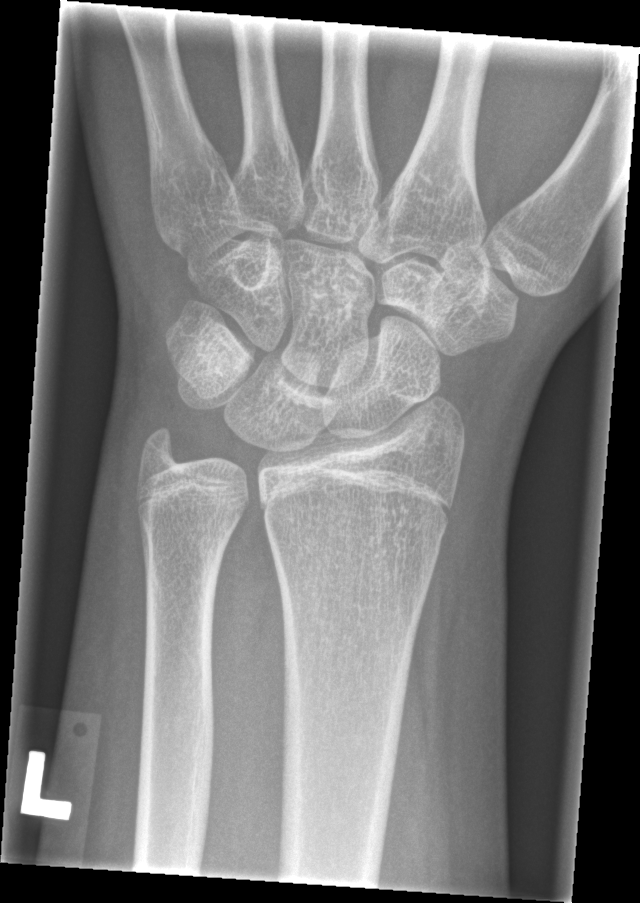

AP view, left wrist XR, 14.3-year-old girl, initial study —
FINDINGS — No fracture annotation.